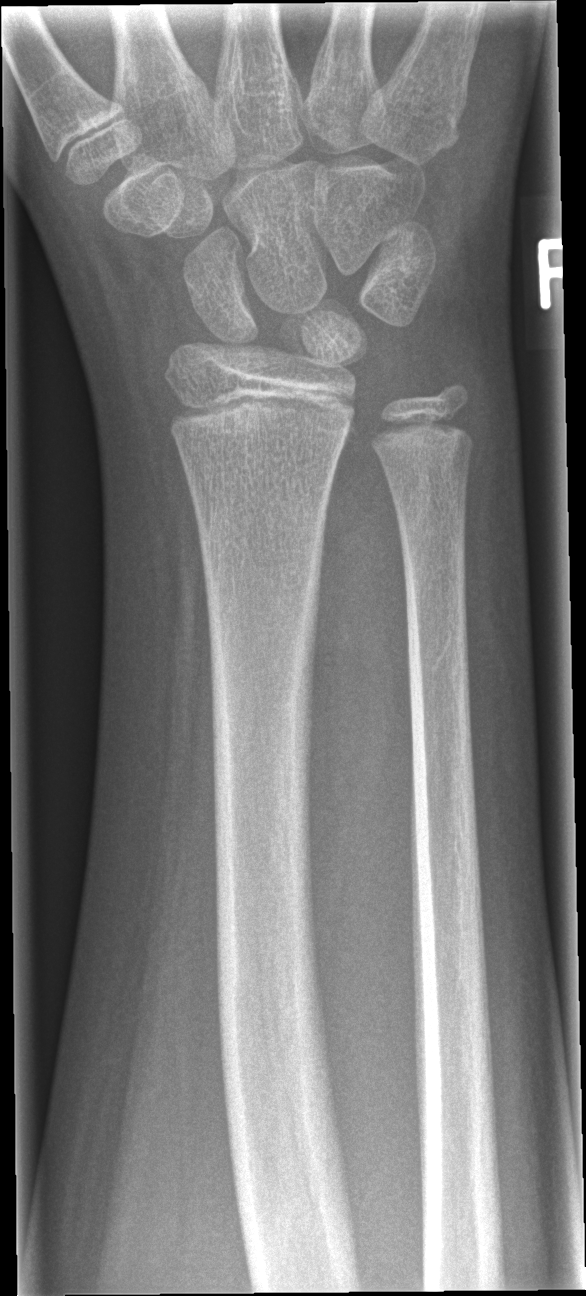

AP projection | R wrist XR | 586 by 1296 pixels —
- No fracture bounding box.